Left wrist XR · lateral projection · pediatric patient (male, age 10.4)

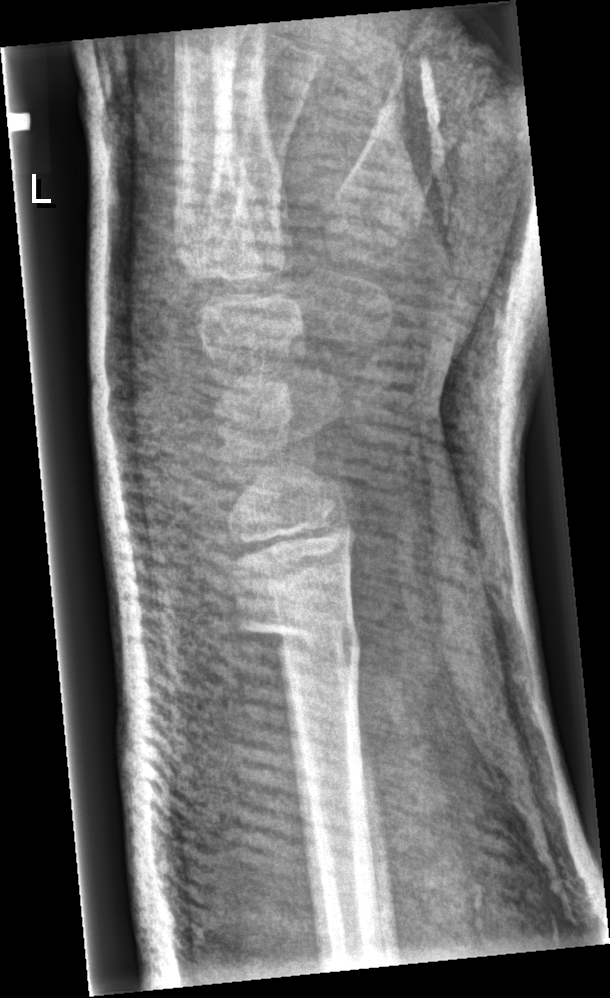 - Bone fracture: 231,596,365,676.